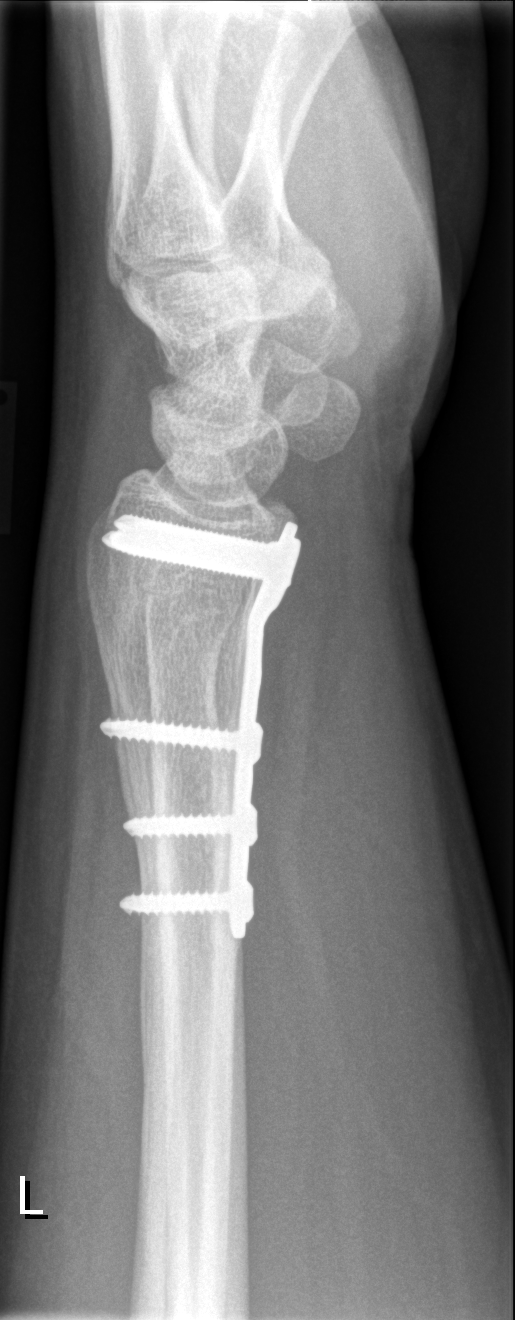
Lateral view · left wrist XR · Siemens.
Metallic implant: 101 516 298 939
AO code: 23r-M/3.1; 23u-E/7
Bone fracture: 1 @ 76 502 263 636